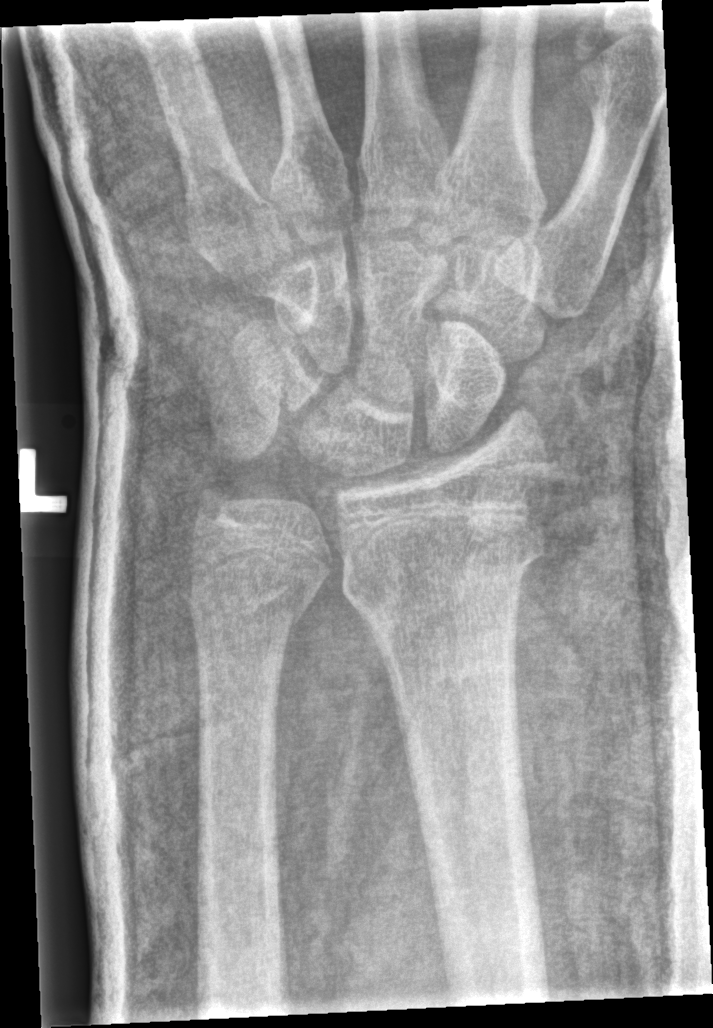 Lt pediatric wrist radiograph; frontal view; 15.5-year-old boy; in cast; 713 x 1028 px
FINDINGS — (pixel coordinates, top-left origin, xyxy) Fracture identified at [340, 517, 552, 626] [183, 570, 320, 644]. AO code 23-M/2.1.